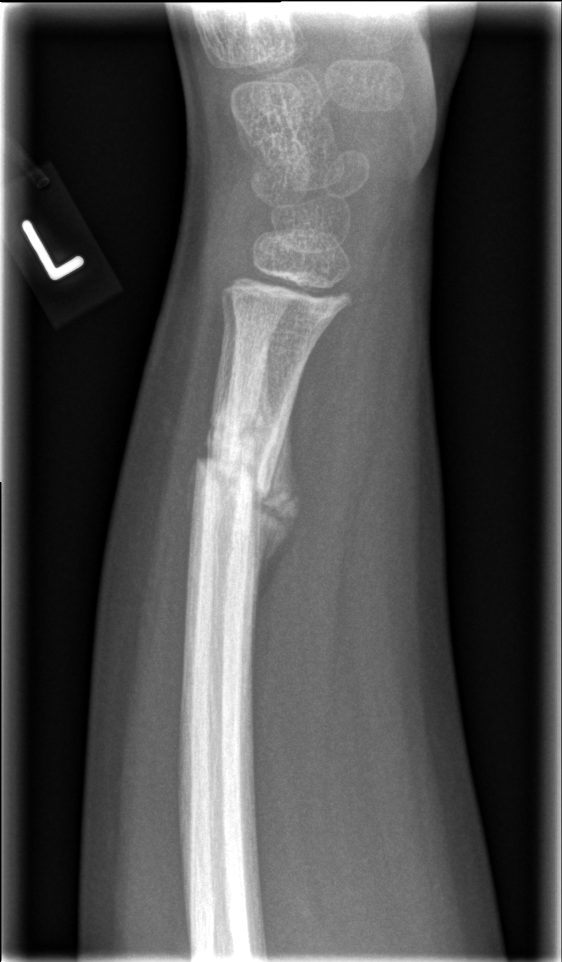

Lateral view, Lt wrist XR, pediatric patient (boy, age 7.6):
{"periostealreaction": "bbox(247, 400, 302, 654)", "fracture": "1 @ bbox(191, 422, 290, 510)", "osteopenia": "present", "ao": "23-M/3.1"}